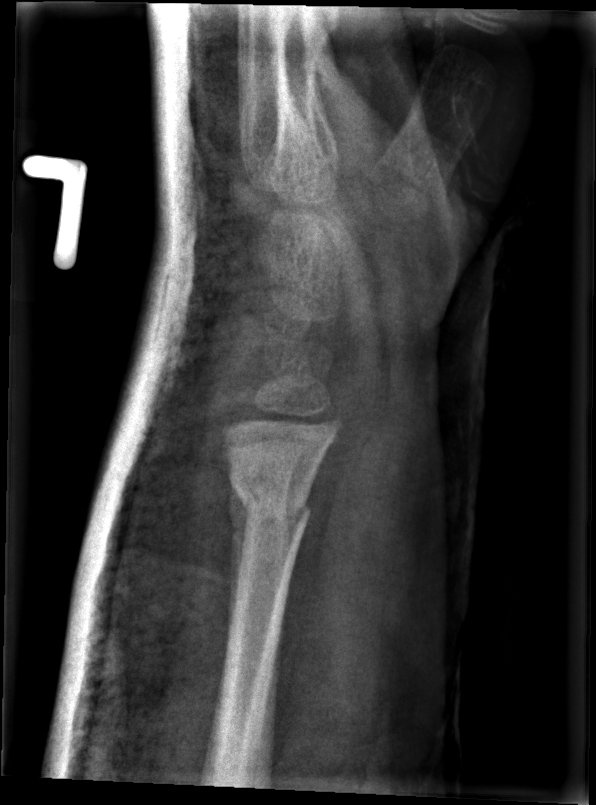 Lt plain radiograph of the wrist, lat view, boy, 5.3 yo, subsequent exam, in cast, acquired on Siemens
- Fracture classified AO/OTA 23r-M/3.1; 23u-M/2.1.
- Periosteal reaction — [x1=228, y1=492, x2=248, y2=637].
- Fracture: [x1=231, y1=473, x2=315, y2=535].